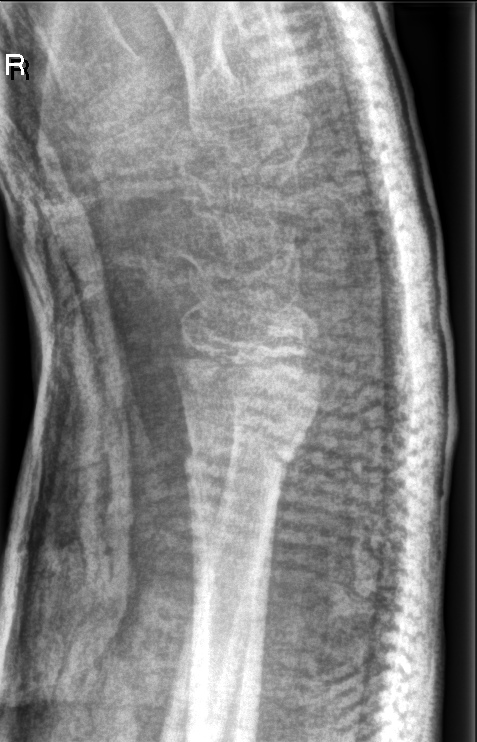
Lateral view · right wrist plain film
Fx = [x1=172, y1=414, x2=307, y2=494]
AO/OTA = 23r-M/3.1; 23u-E/7